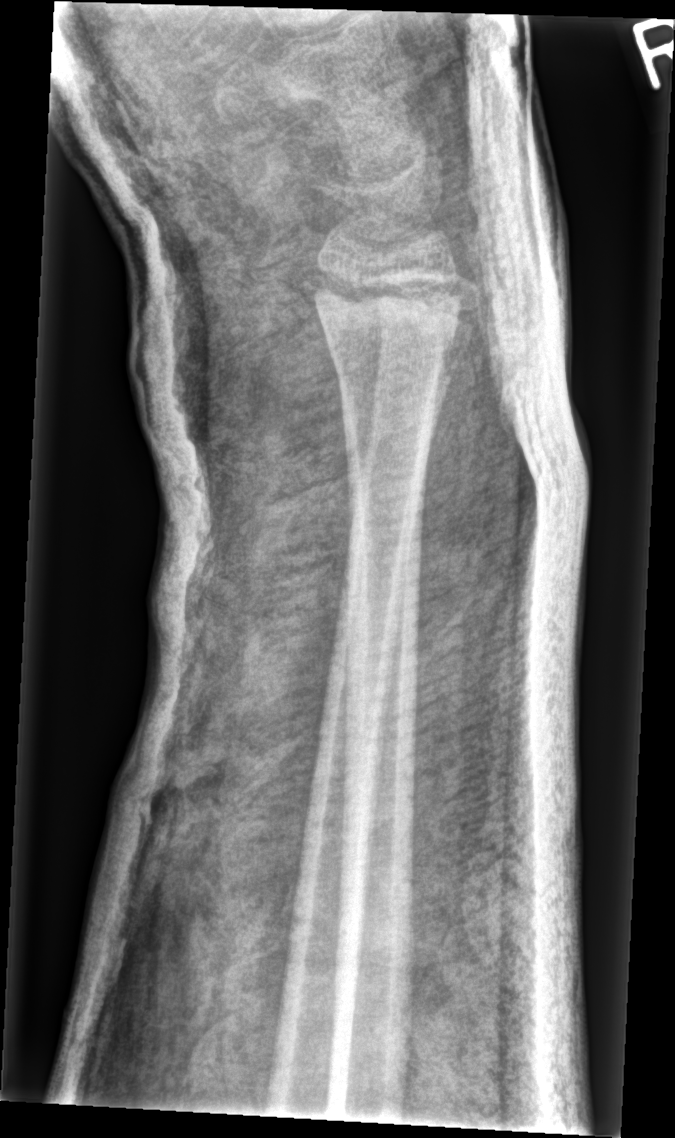 R pediatric wrist radiograph · lateral · age 13.3 y, boy · follow-up study · in cast —
Fracture classified AO/OTA 23r-E/2.1; 23u-E/7.
One Fx at bbox(300, 265, 467, 362).